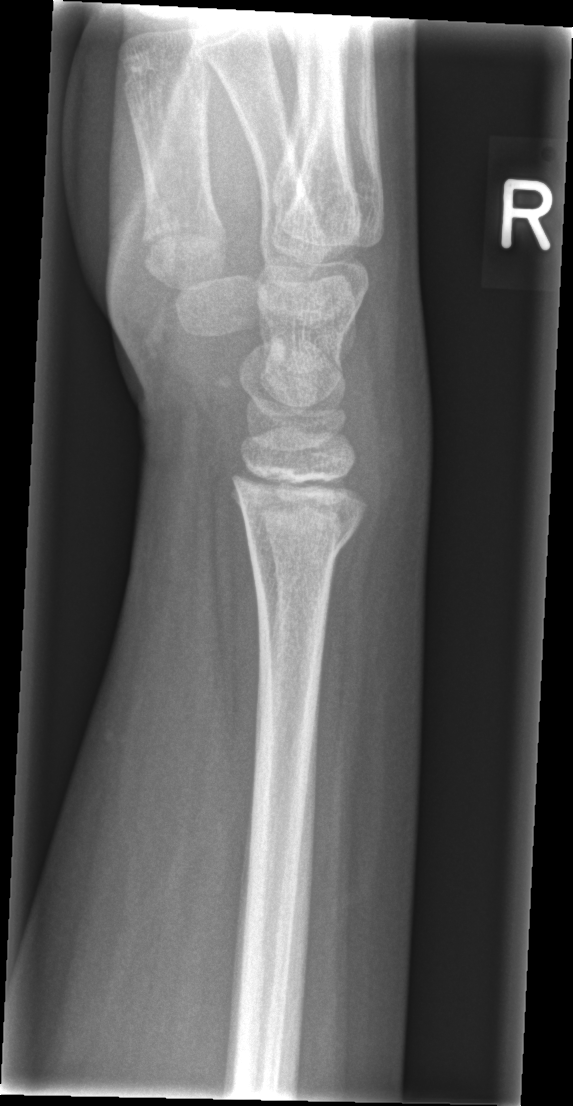

Lateral projection | R wrist XR | image width 82.5 mm.
Findings: (pixel coordinates, top-left origin, xyxy) Fracture classified AO/OTA 23r-M/2.1. Bone fracture: 239,505,363,573.